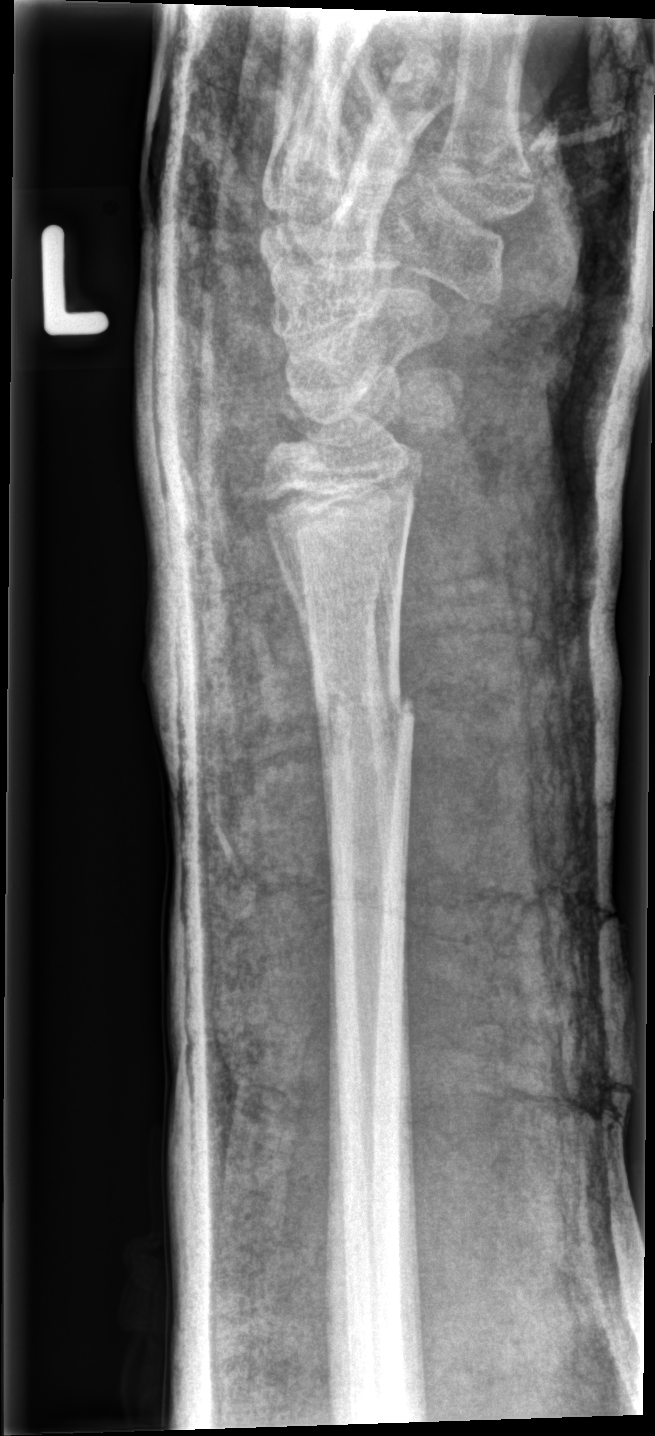

Lateral; L wrist radiograph; acquired on Siemens:
FINDINGS — Fracture classified AO/OTA 23r-M/3.1; 23u-E/7. Fx — (310, 669, 419, 753).